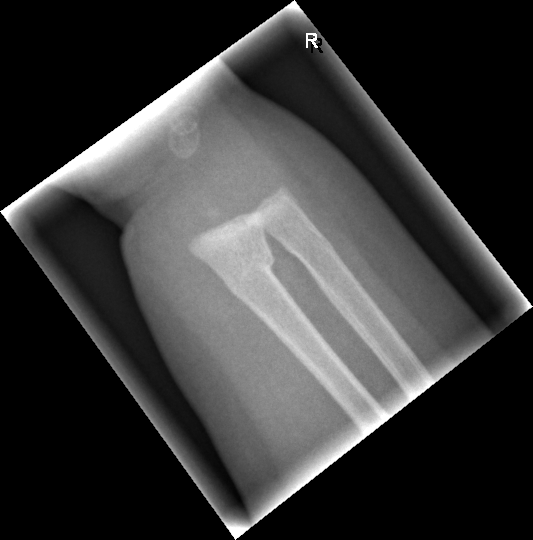
Obl projection · R wrist radiograph · pediatric patient (female, age 0.8) · detector: Siemens:
Boxes as x1,y1,x2,y2 (top-left / bottom-right, pixel units).
Fx — (214, 243, 279, 304) (279, 214, 336, 268).